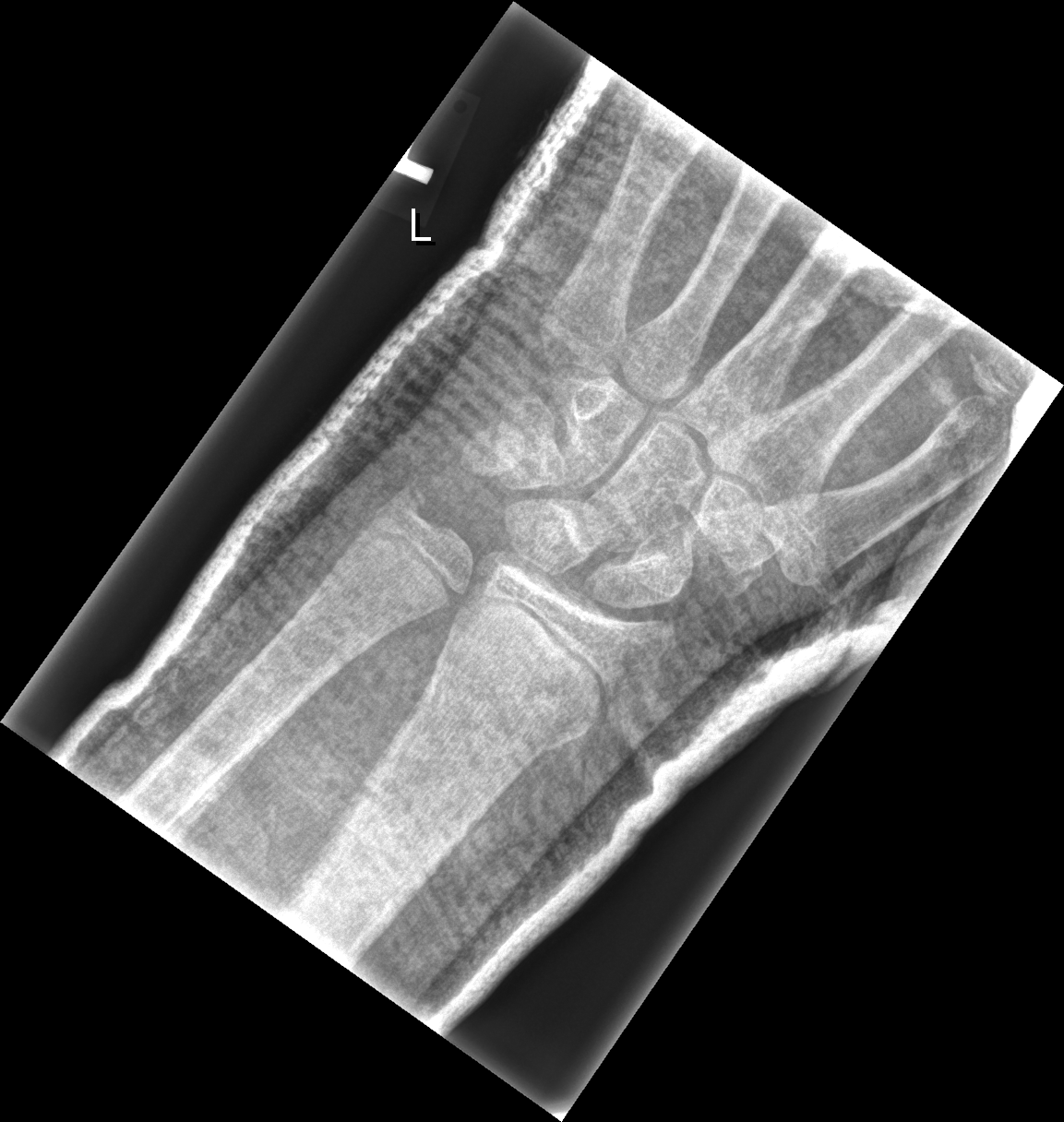

L wrist radiograph | posteroanterior view | 10.9y F | subsequent exam | cast present | image size 1064x1122.
  # boxes as x1,y1,x2,y2 (top-left / bottom-right, pixel units)
  fracture: 428 595 596 764
  372 477 436 537